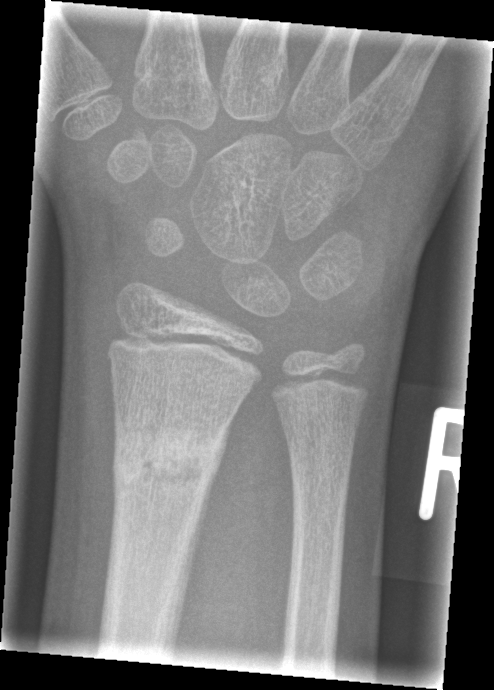
PA projection, Rt wrist X-ray, follow-up, 494x690.
Fx identified at 105 419 231 498. Reduced bone mineral density. AO code 23r-M/3.1.